Lat view · left wrist X-ray · age 1.5 y, female · initial study · acquired on Siemens · 42.0 mm image width — 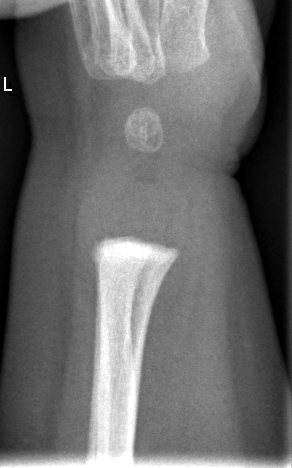
Findings: No fracture annotation.